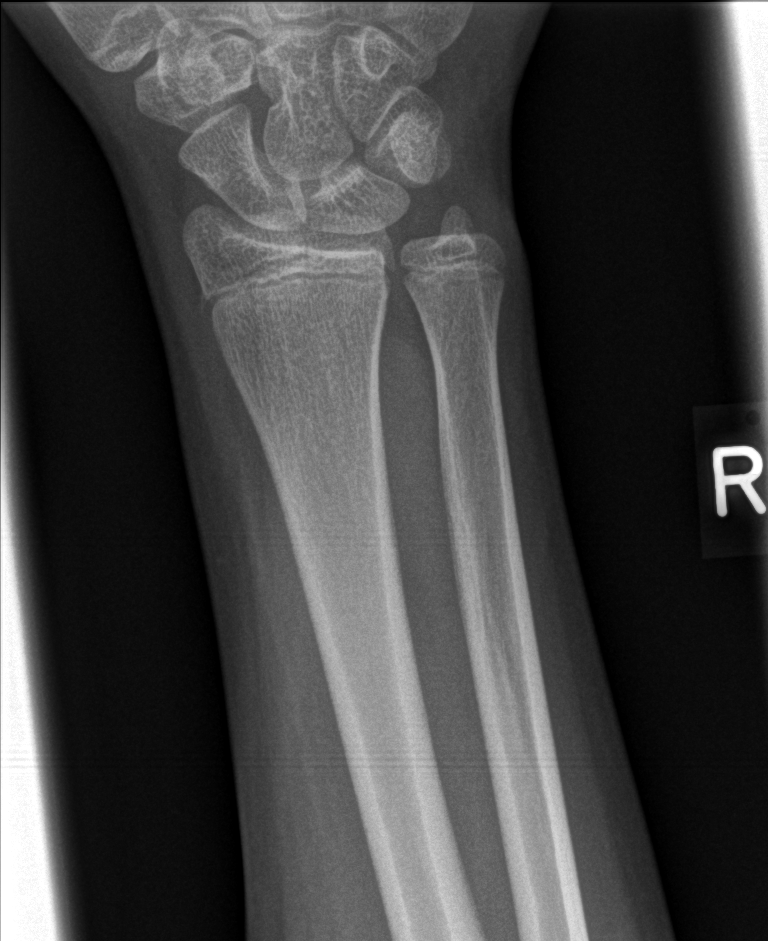 Frontal view · R wrist plain film · 13.9-year-old girl · index exam · image width 110.6 mm · 768 x 941 px
Q: Fracture present?
A: Fracture: none labeled